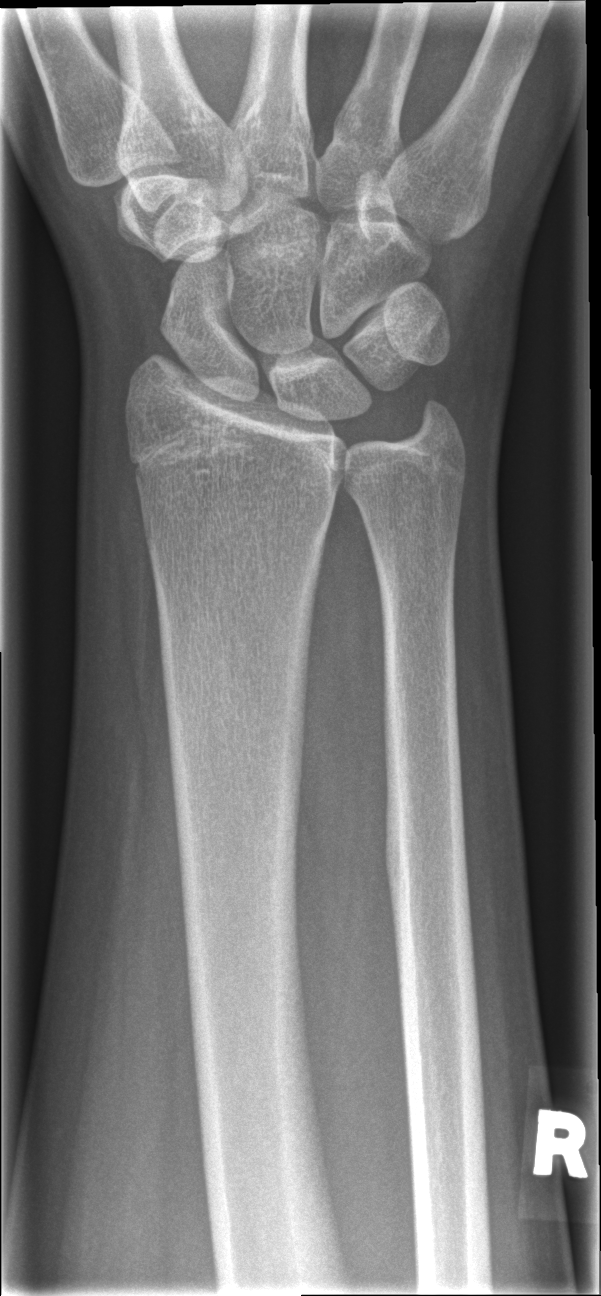 PA/AP · right pediatric wrist radiograph · 16-year-old female
No fracture annotation.